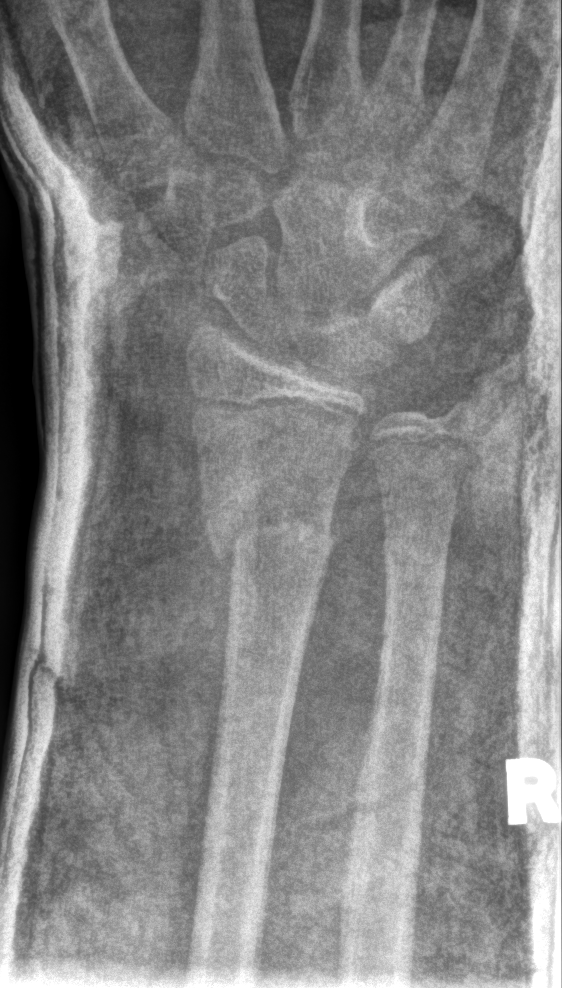

PA/AP · right wrist plain radiograph of the wrist · in cast · image width 80.9 mm.
(bounding boxes in image-pixel xyxy)
Q: Any fracture seen?
A: Fx: (195, 486, 343, 587) (376, 525, 455, 599)